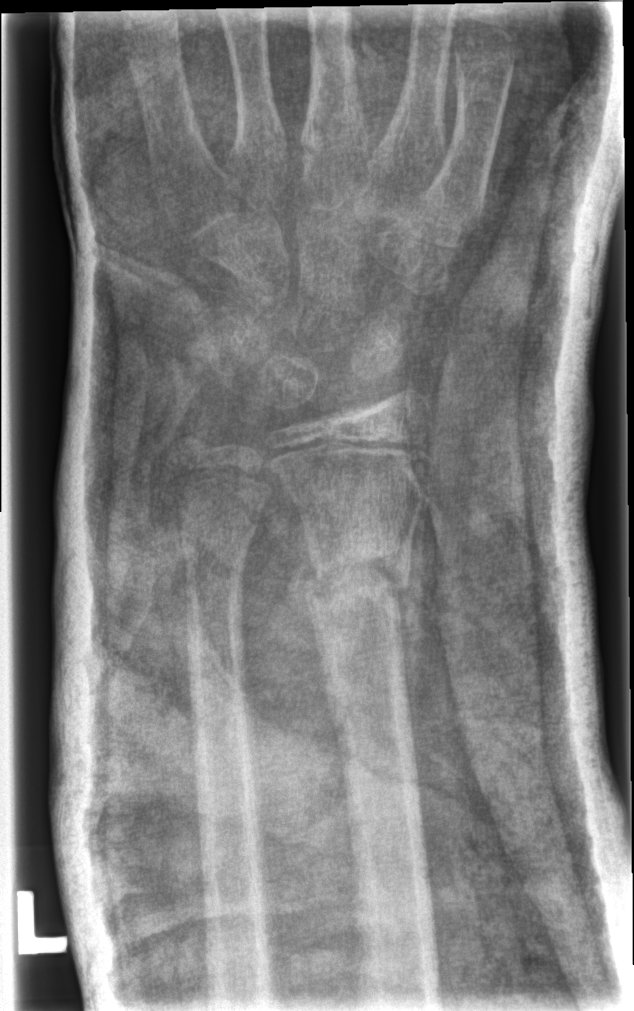

Posteroanterior projection · left wrist plain film · 12.5-year-old male · follow-up
# pixel coordinates, top-left origin, xyxy
fracture: [x1=299, y1=530, x2=413, y2=617] [x1=172, y1=496, x2=265, y2=565]